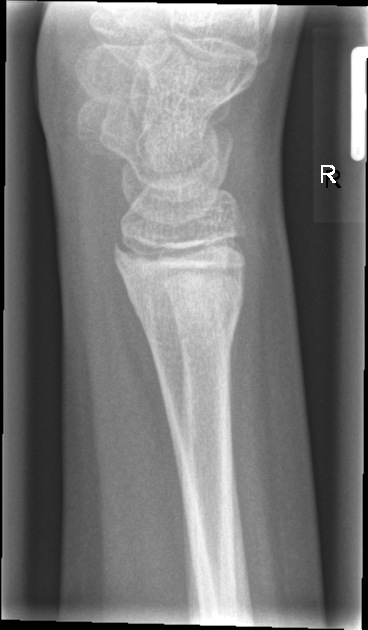

Rt wrist X-ray, lat view, follow-up study
(boxes as x1,y1,x2,y2 (top-left / bottom-right, pixel units))
Q: Locate any fractures.
A: One Fx at (110, 233, 249, 353)